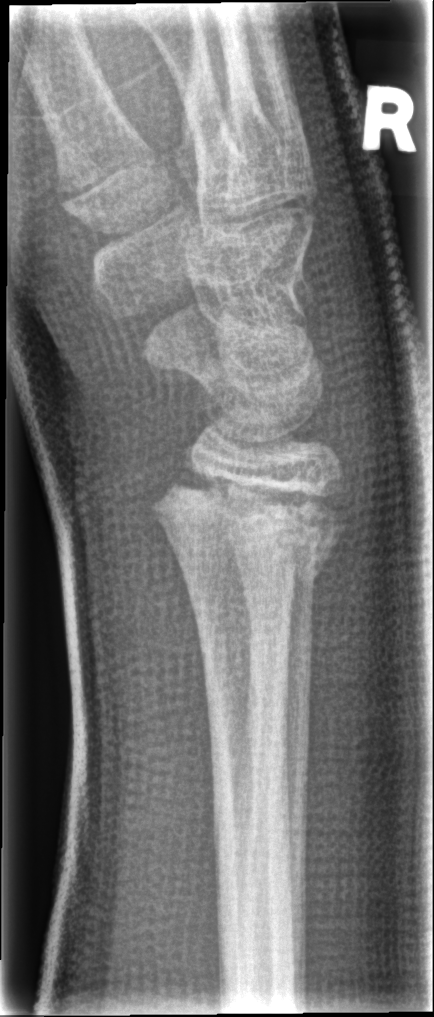 Lateral, Rt plain radiograph of the wrist, cast in situ, detector: Siemens:
(coordinates are [x1, y1, x2, y2] in image pixels)
AO code: 23-E/2.1; 23u-E/7
Bone fracture: 150 463 353 593